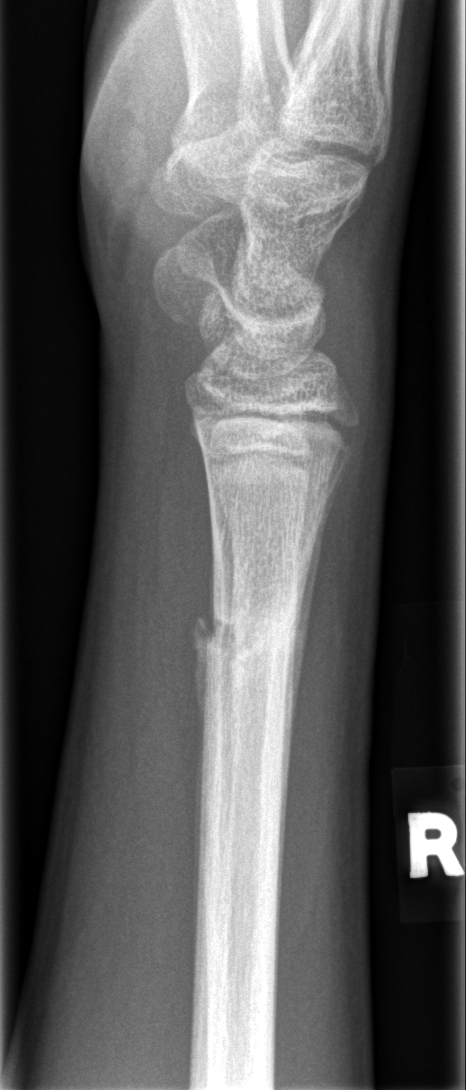
Lateral view | Rt wrist plain film | age 13.2 y, male
osteopenia = present
periosteal reaction = 2 @ 288 473 341 740
  192 546 222 877
fracture = 1 @ 200 602 304 673